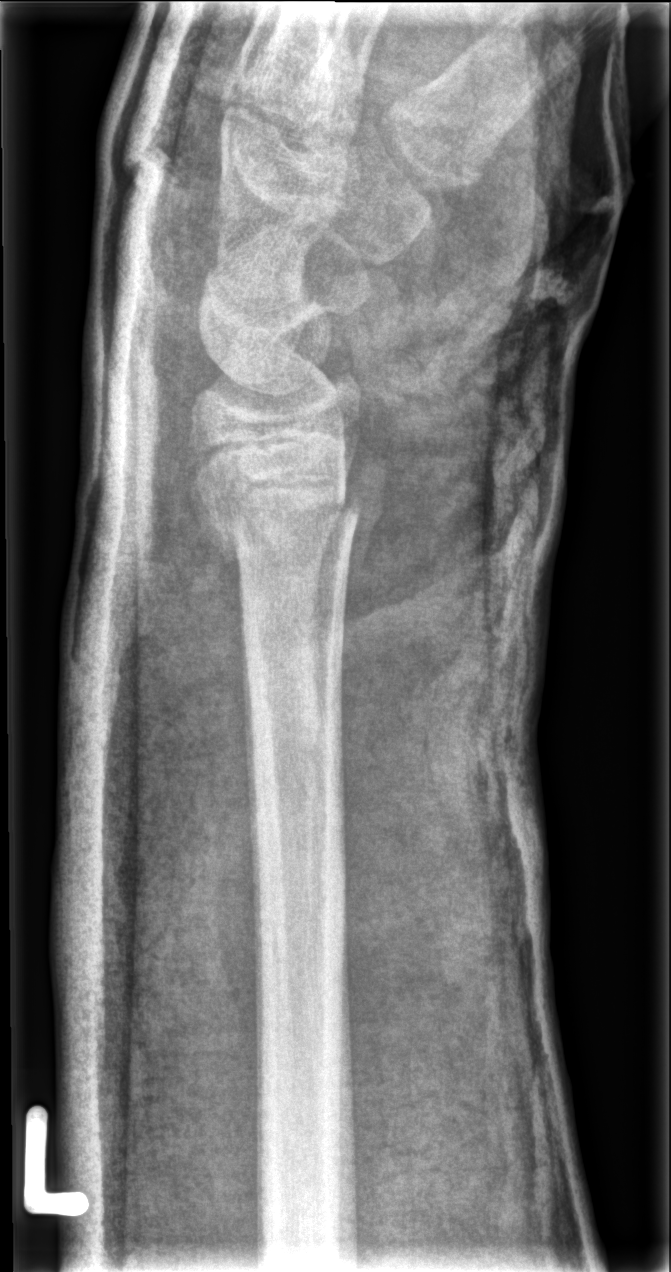

Left wrist radiograph | lat projection
fracture = bbox(192, 485, 362, 558)